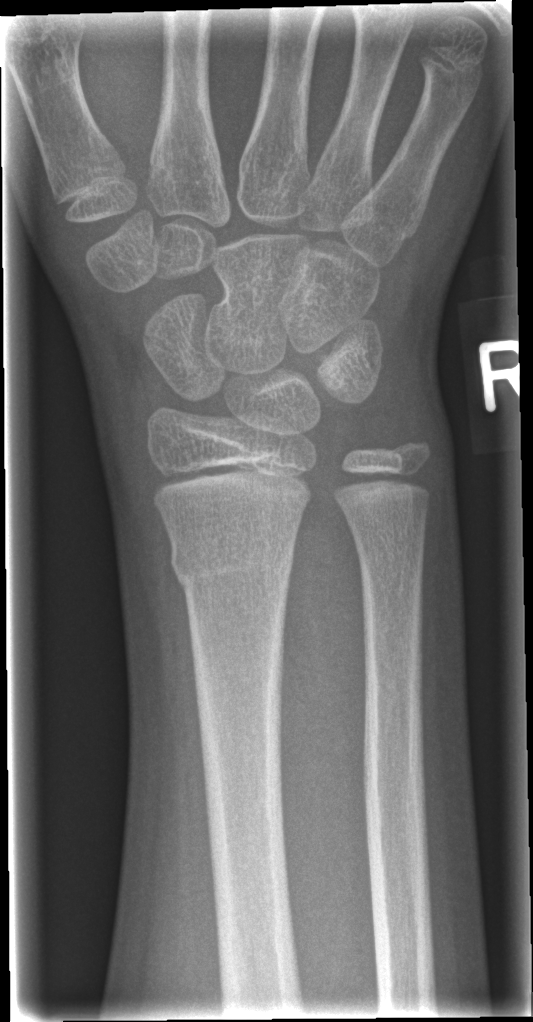 Posteroanterior, Rt wrist radiograph, age 10.6 y, male, detector: Siemens:
FINDINGS — AO/OTA classification: 23r-M/2.1. Bone fracture: 168,534,300,600.